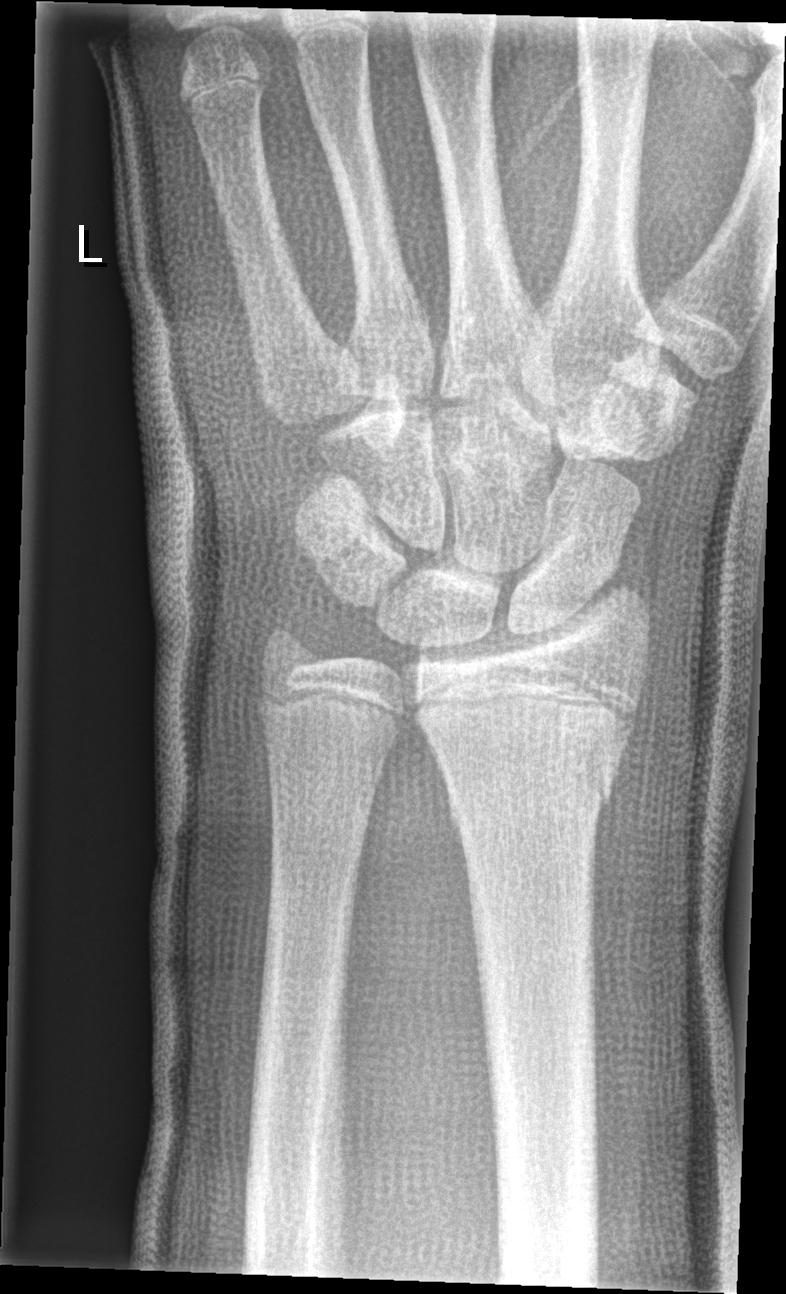
PA projection; L wrist plain film; 14.2-year-old male; follow-up; in cast:
Fracture identified at bbox(445, 711, 627, 836). Fracture classified AO/OTA 23r-M/2.1.